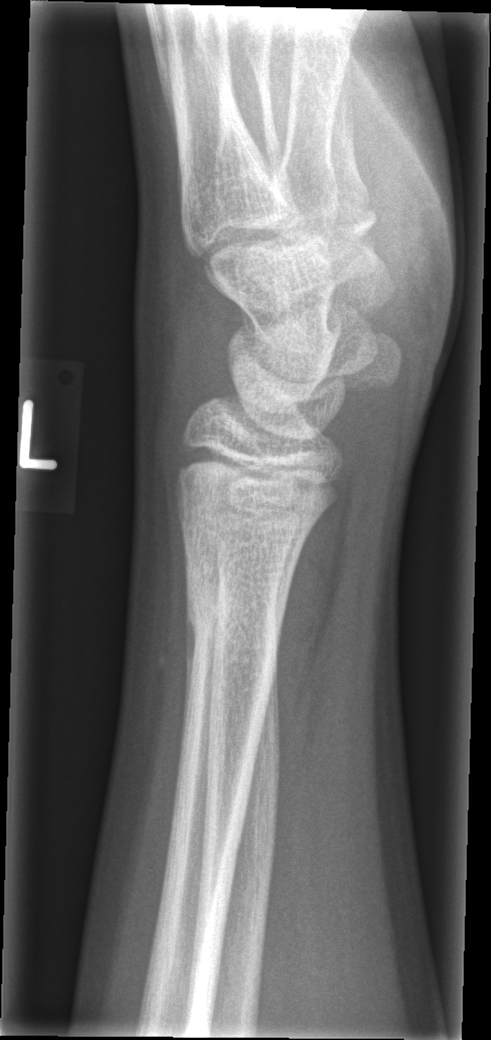
Left wrist radiograph; lat view; 11.9y M; subsequent exam:
One bone fracture at 179,573,291,688.